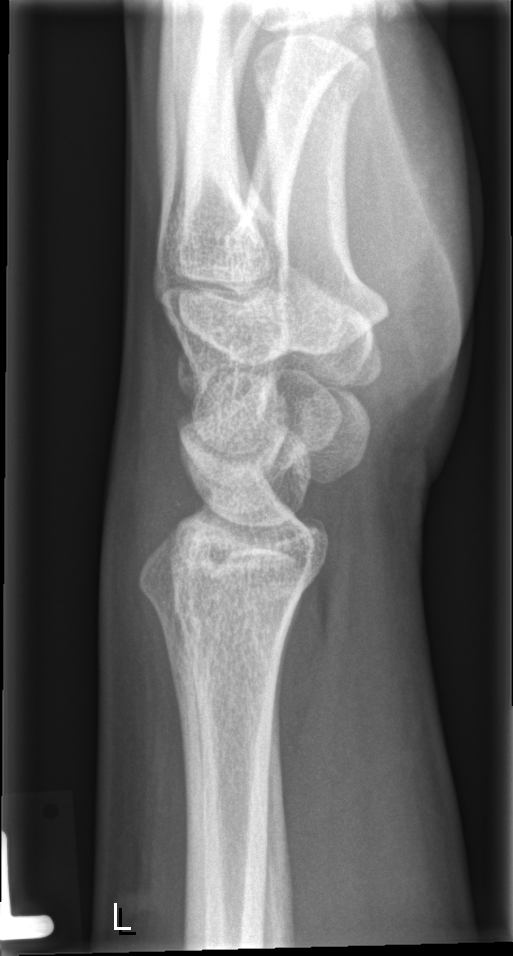
L plain radiograph of the wrist; lateral projection; boy, 16.1 yo —
AO/OTA classification: 23r-M/2.1; 23u-E/7.
Fracture present but not clearly seen in this view.